L pediatric wrist radiograph, lat view, male, 13.1 yo

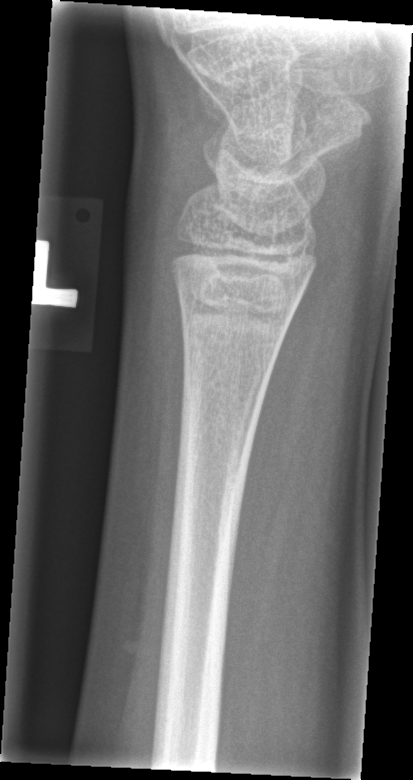
• Fx: none.